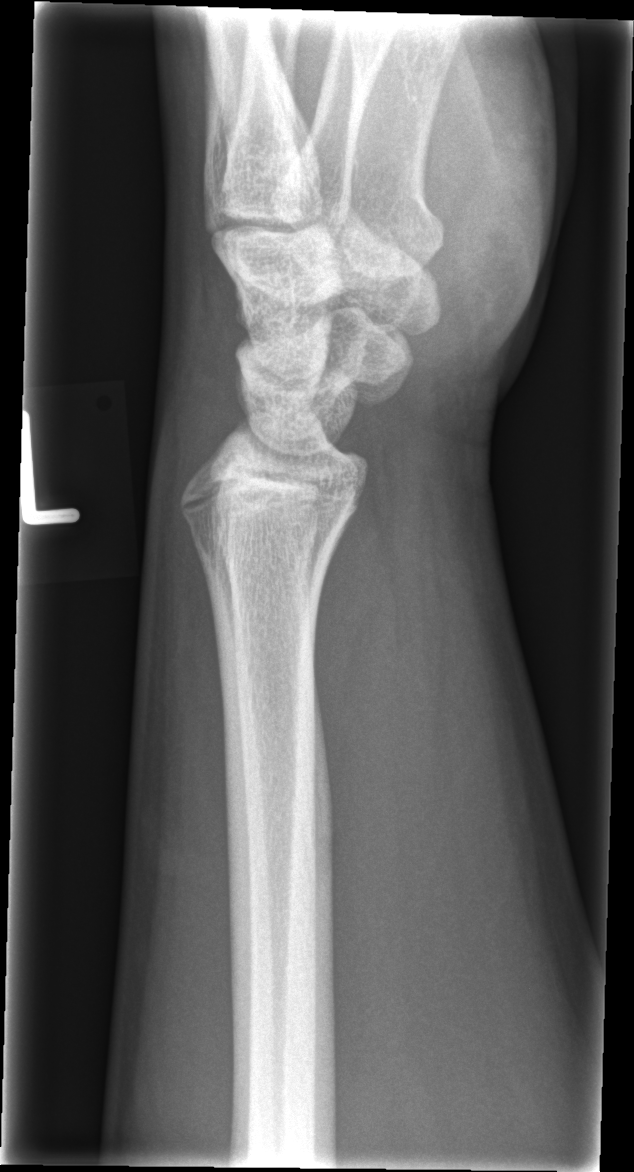
L wrist radiograph, lateral projection, 634 x 1172 px —
Fracture: none labeled